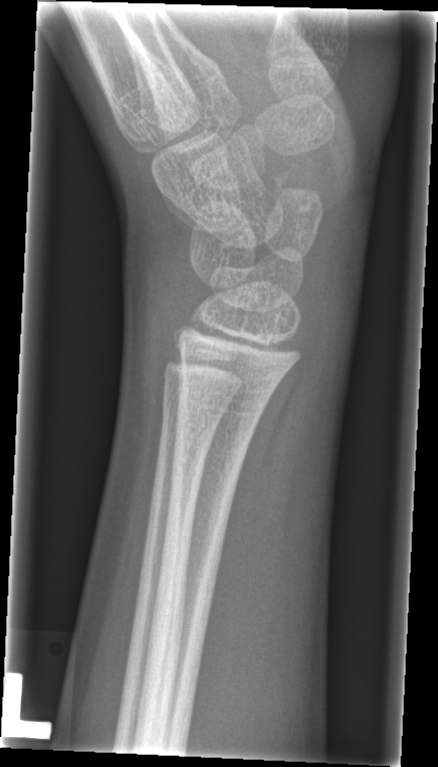

Lat | left plain radiograph of the wrist | initial study | image size 438x767.
No Fx annotated.